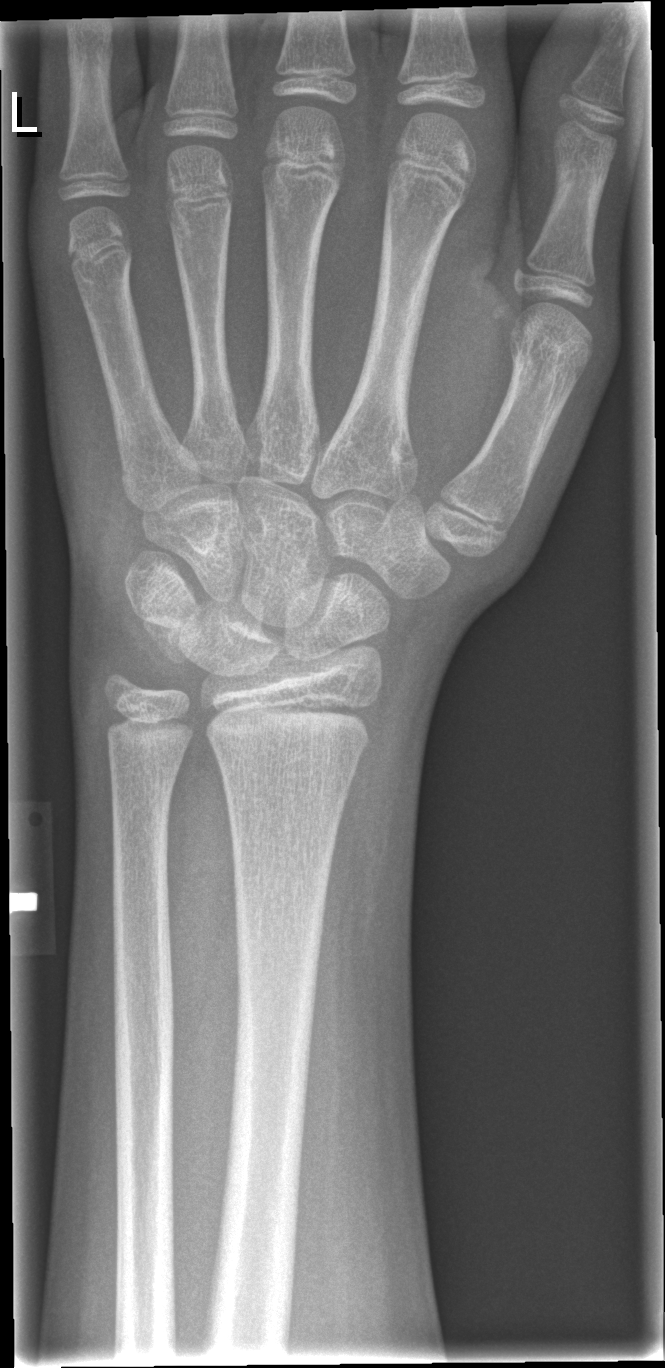

Left wrist X-ray; PA view; 9.9y F; image 95.8 mm wide.
Fx = none labeled